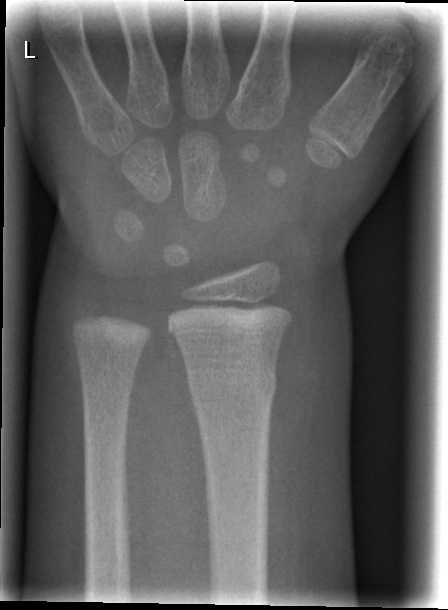
PA | left wrist radiograph | age 3 y, female | initial study —
Bone fracture identified at (left=184, top=363, right=280, bottom=408).